Lat projection | right wrist XR | acquired on Siemens | 660 x 1281 px.

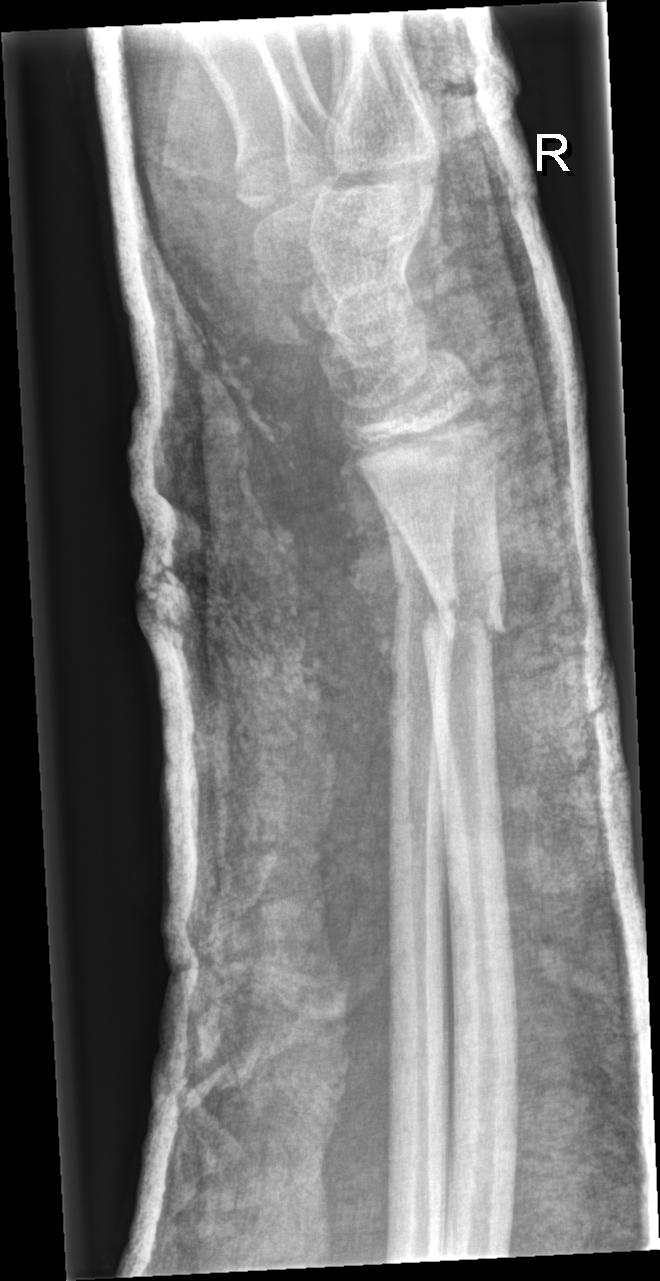 * Coordinates are [x1, y1, x2, y2] in image pixels.
* AO code 23-M/3.1.
* Fx: 420 571 512 663
  389 557 474 632.